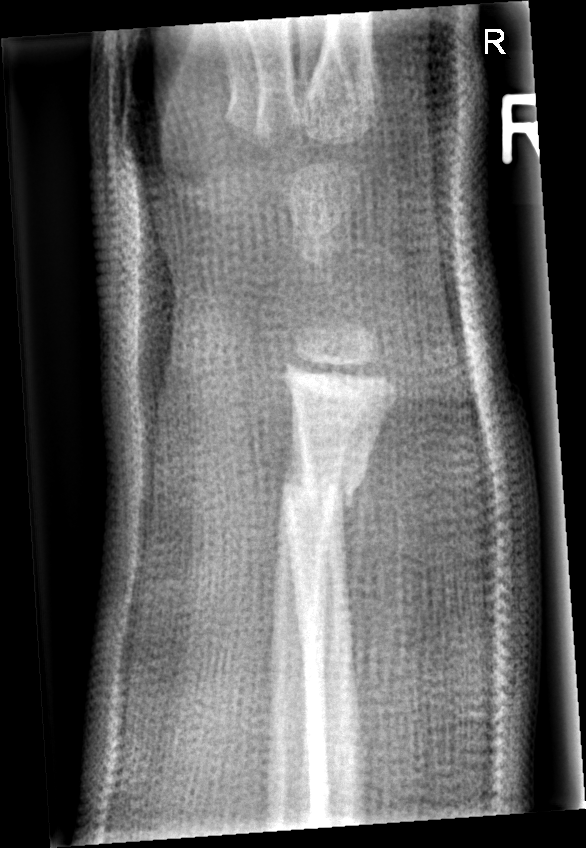

Right wrist XR | lateral view | boy, 4.4 yo | subsequent exam | imaged through cast —
(bounding boxes in image-pixel xyxy)
AO classification = 23r-M/3.1; 23u-M/2.1
Fx = 1 @ bbox(280, 455, 369, 515)